Right wrist X-ray, lat view

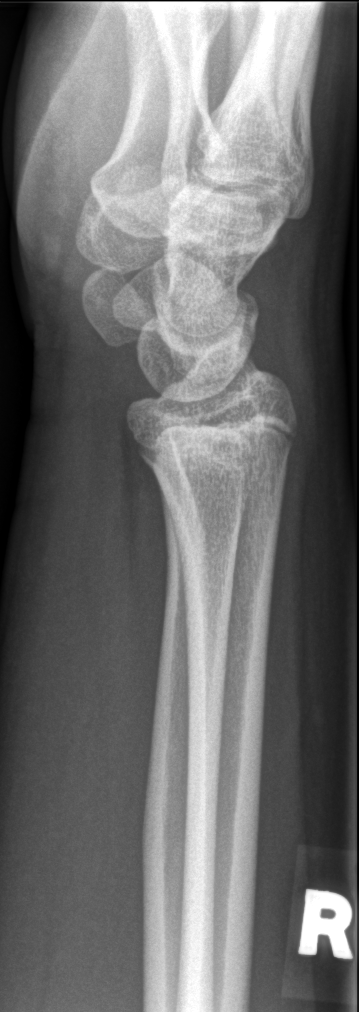

- No fracture bounding box.